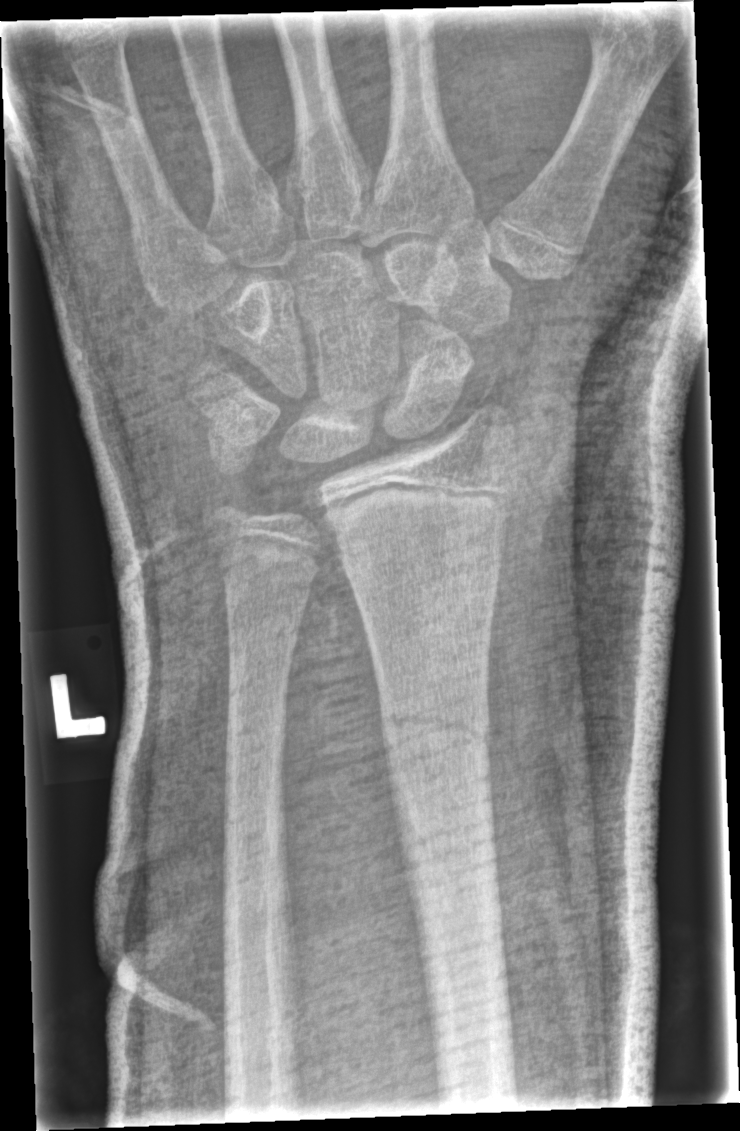 Frontal projection | left wrist XR | in cast | 740 by 1131 pixels:
bone fracture = 1 @ [x1=376, y1=686, x2=494, y2=764]
AO code = 23r-M/3.1